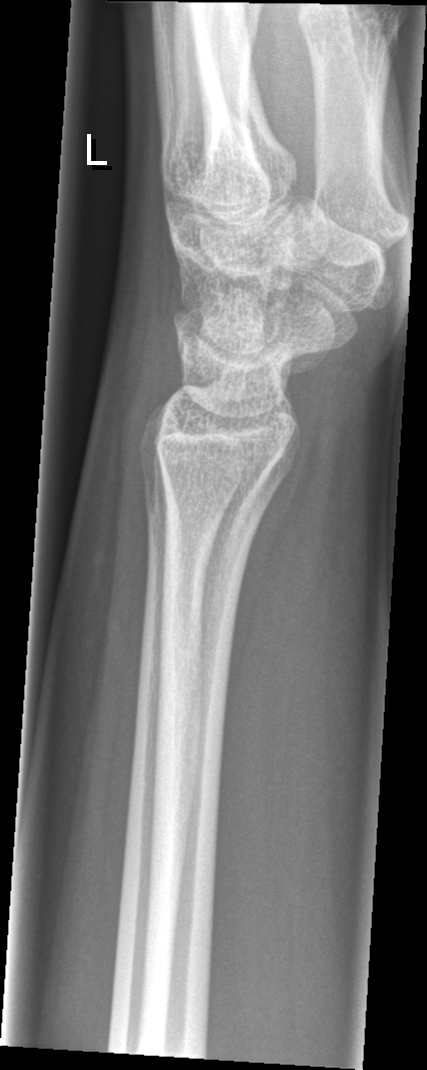

Lt wrist radiograph; lat.
FINDINGS — Fracture: none labeled.